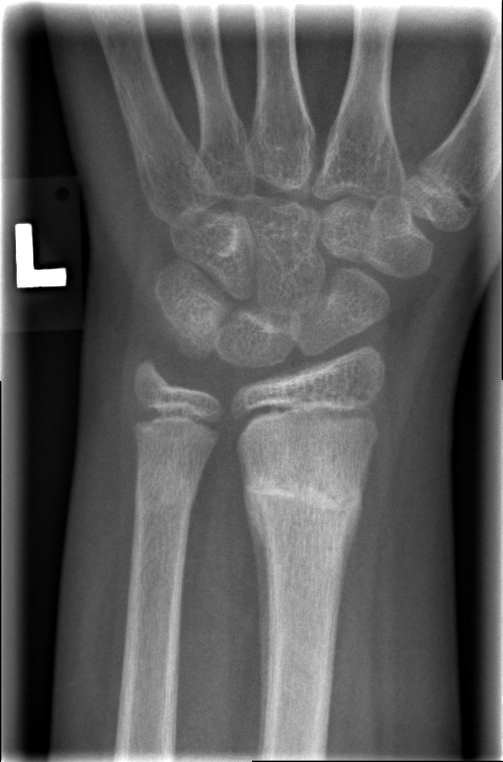 Left wrist plain radiograph of the wrist; posteroanterior; Siemens —
FINDINGS: (coordinates are [x1, y1, x2, y2] in image pixels) Fracture classified AO/OTA 23r-M/3.1; 23u-M/2.. Periosteal thickening — 240 452 274 757. Fractures — 237 455 365 530; 132 469 200 513.